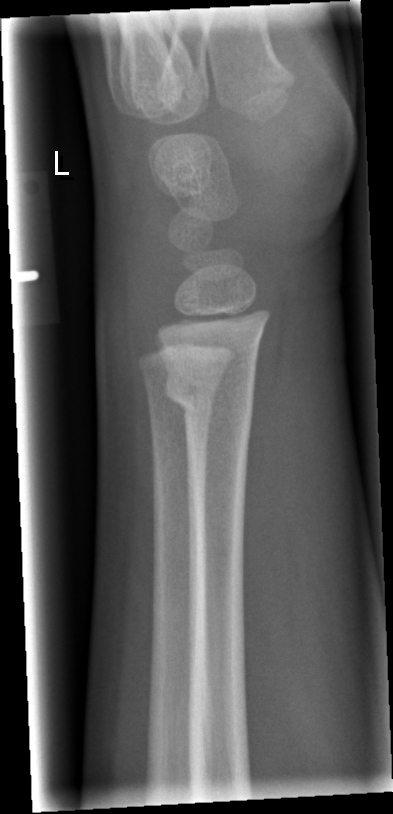

Left pediatric wrist radiograph · lat view —
Fracture: 160 366 257 425.
AO code 23r-M/2.1.